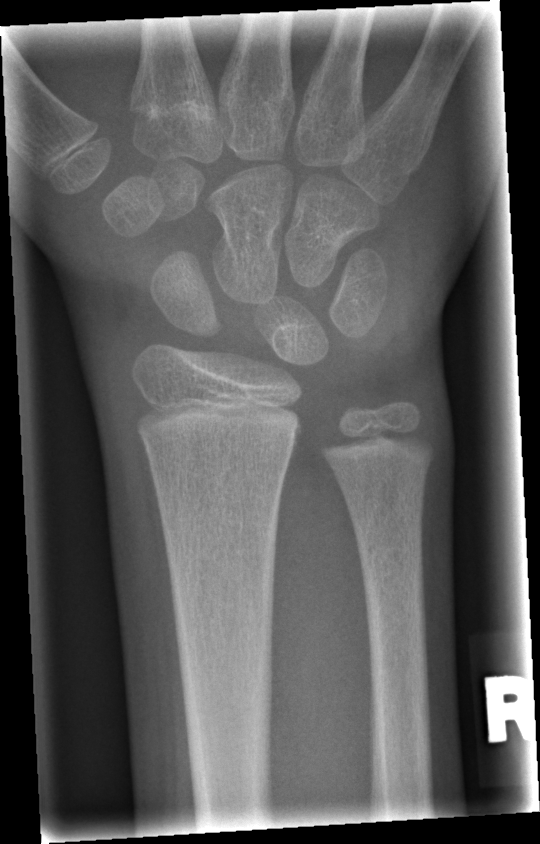

Rt wrist XR | PA/AP view | 8.6y M
No Fx annotated.